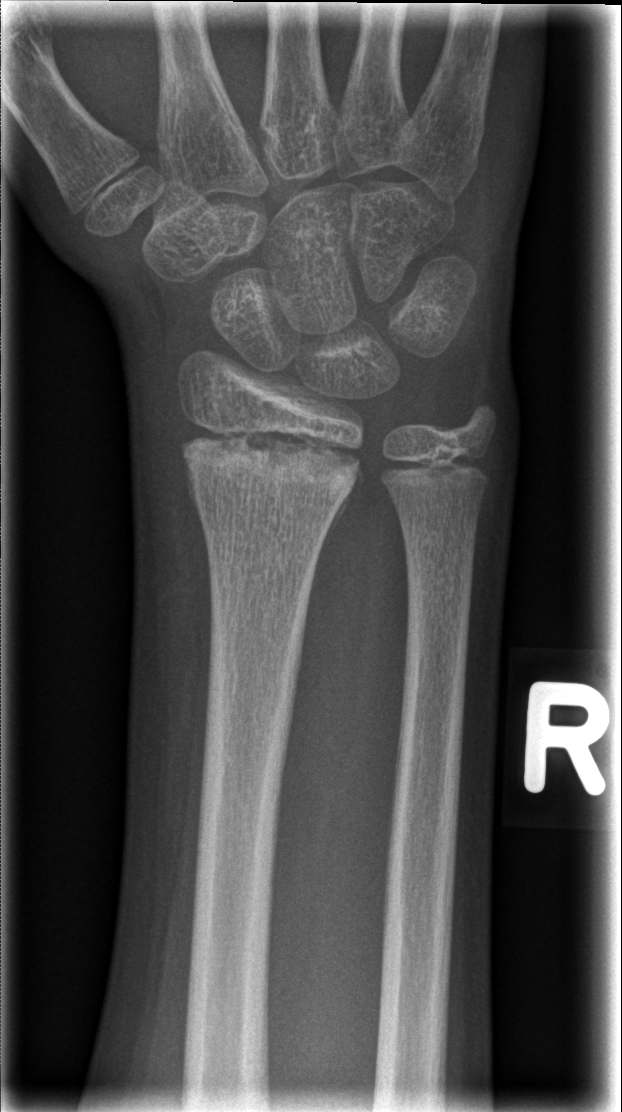

PA/AP, right wrist XR, 622 x 1112 px
Bone fracture identified at <174,409>-<367,518>.